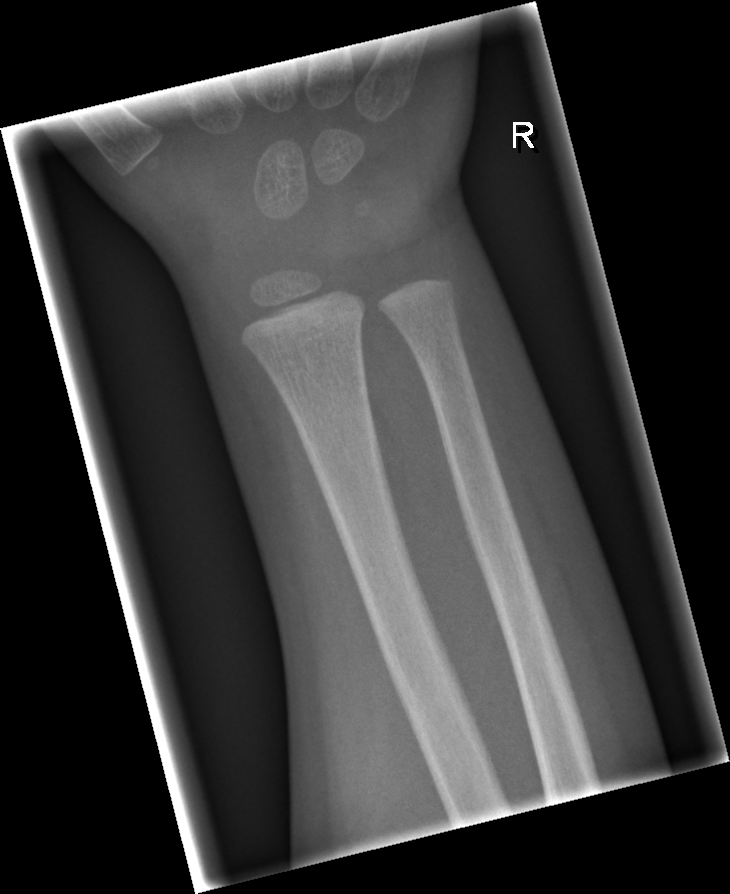

Right wrist X-ray, posteroanterior view, 2.9-year-old boy, index exam, detector: Siemens:
Fx: none.